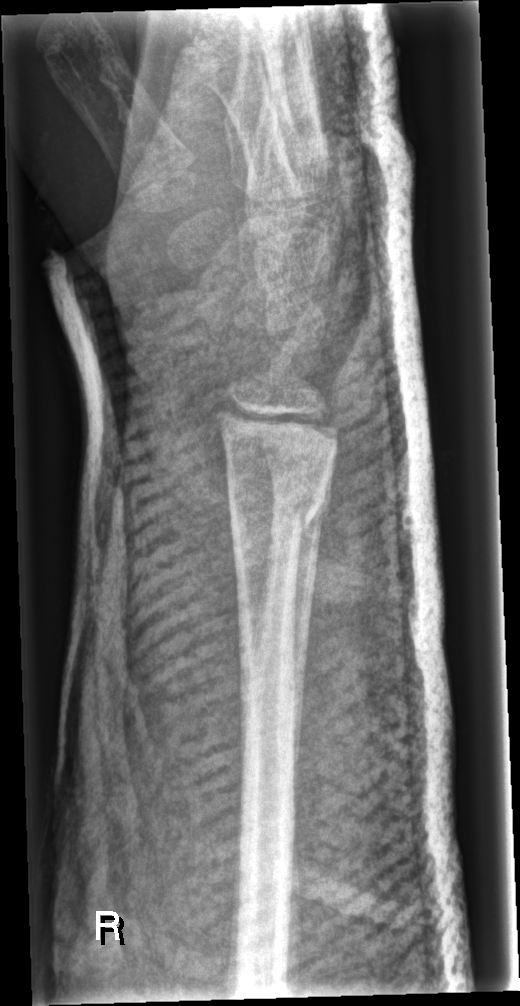 R wrist plain film | lat projection | subsequent exam —
FINDINGS — Bone fracture identified at [227, 479, 334, 557]. AO code 23-M/2.1.